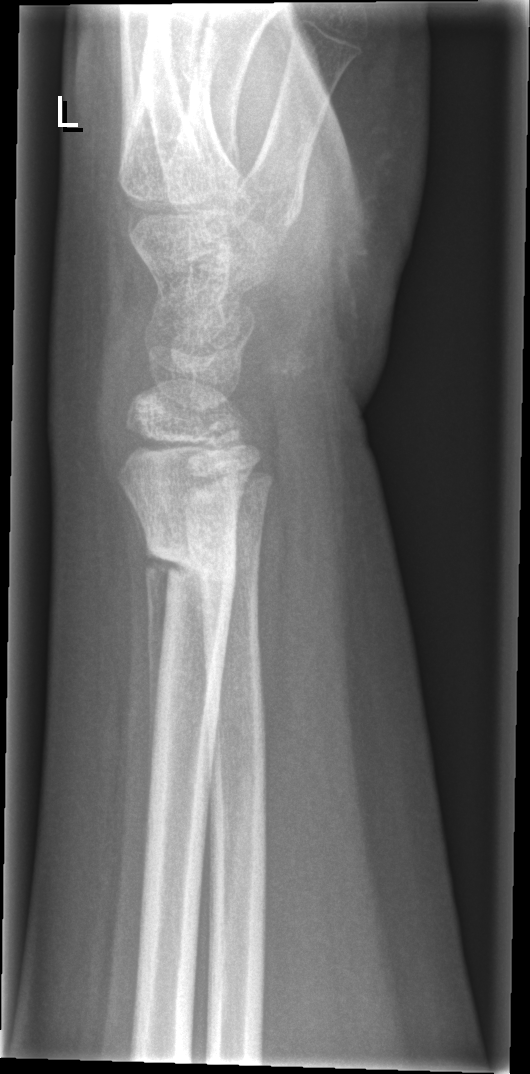 Lt pediatric wrist radiograph · lateral · subsequent exam
fracture = [144, 533, 242, 599]
periosteal reaction = 1 @ [125, 491, 171, 829]
osteopenia = present